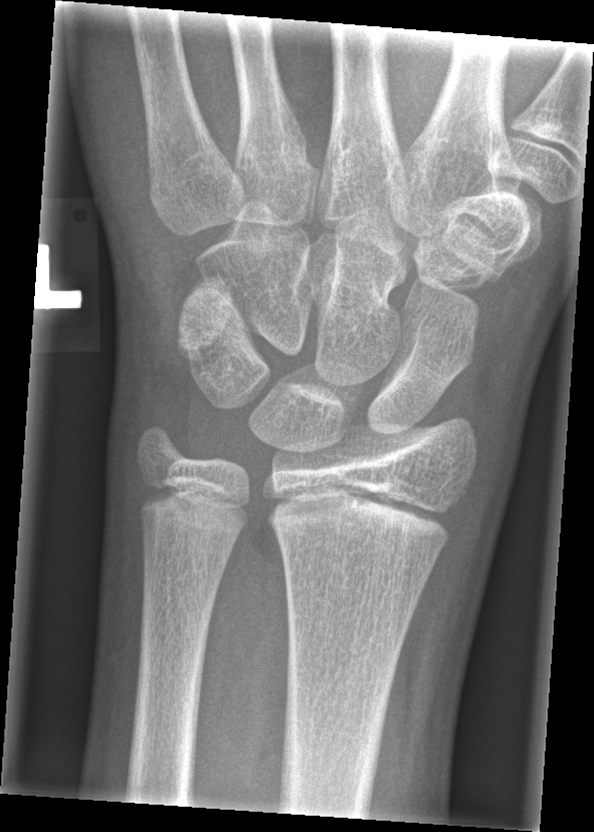

Frontal; L wrist plain film; boy, 13.6 yo; presentation radiograph —
* No fracture bounding box.